Lt plain radiograph of the wrist; lateral projection; image 84.4 mm wide.
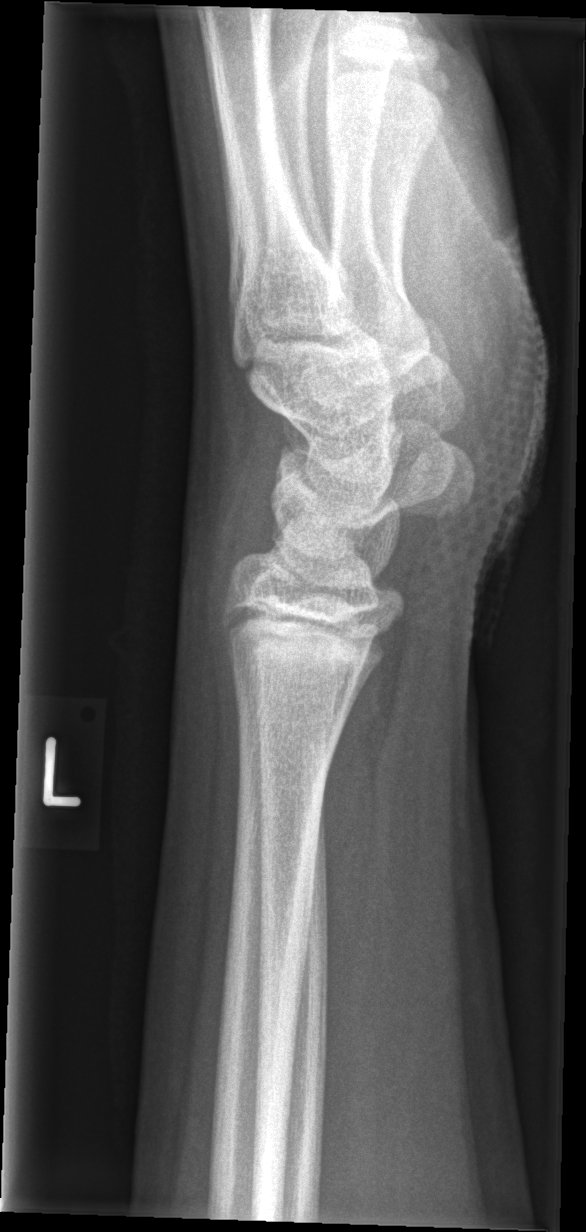 {"fracture": "none labeled"}